Posteroanterior view, L pediatric wrist radiograph. 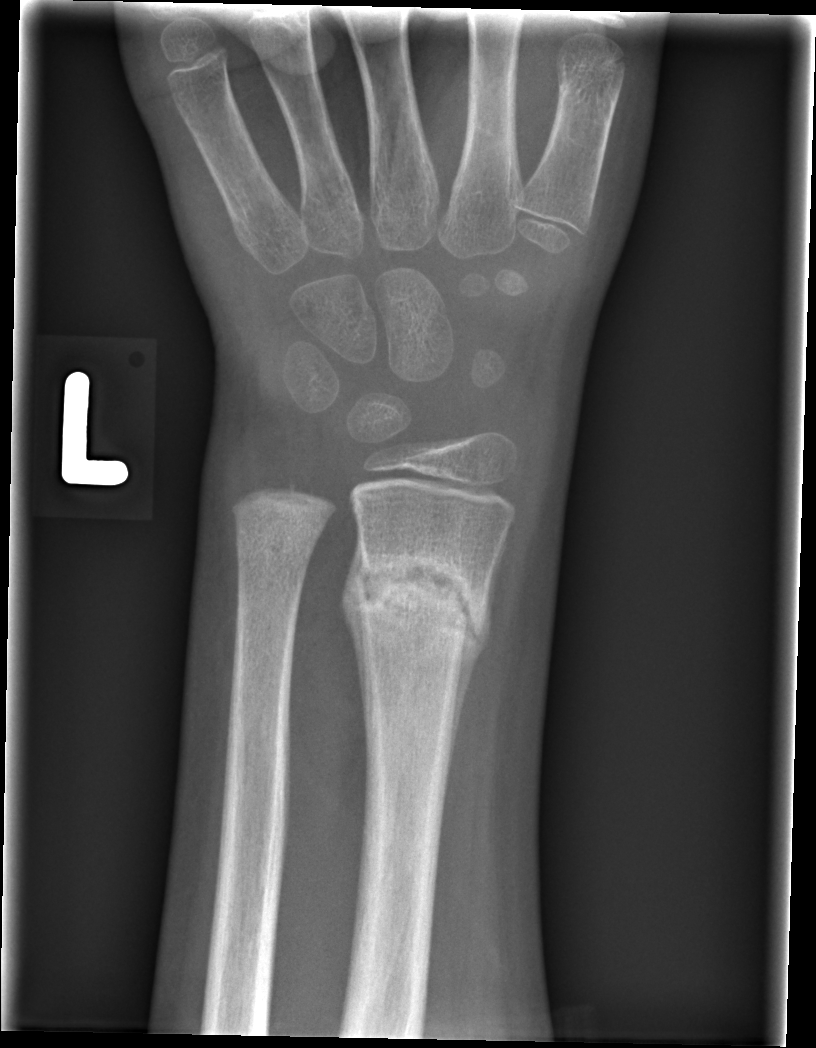

* Fx: 350,545,485,648
  232,523,314,574.
* Fracture classified AO/OTA 23r-M/3.1; 23u-M/2.1.
* Periosteal reaction: 444,529,507,792
  340,529,368,741.
* Osteopenic.